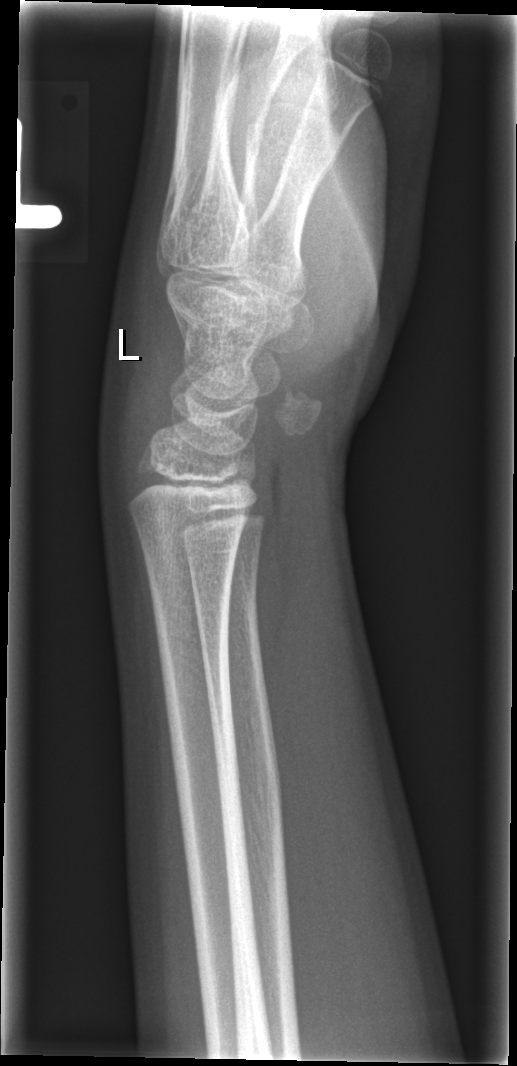 Lateral view; left pediatric wrist radiograph —
bone fracture = none labeled